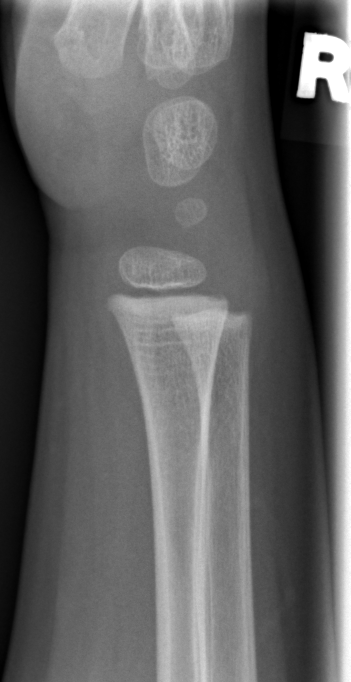
Lat projection, Rt wrist X-ray —
bone fracture = none labeled